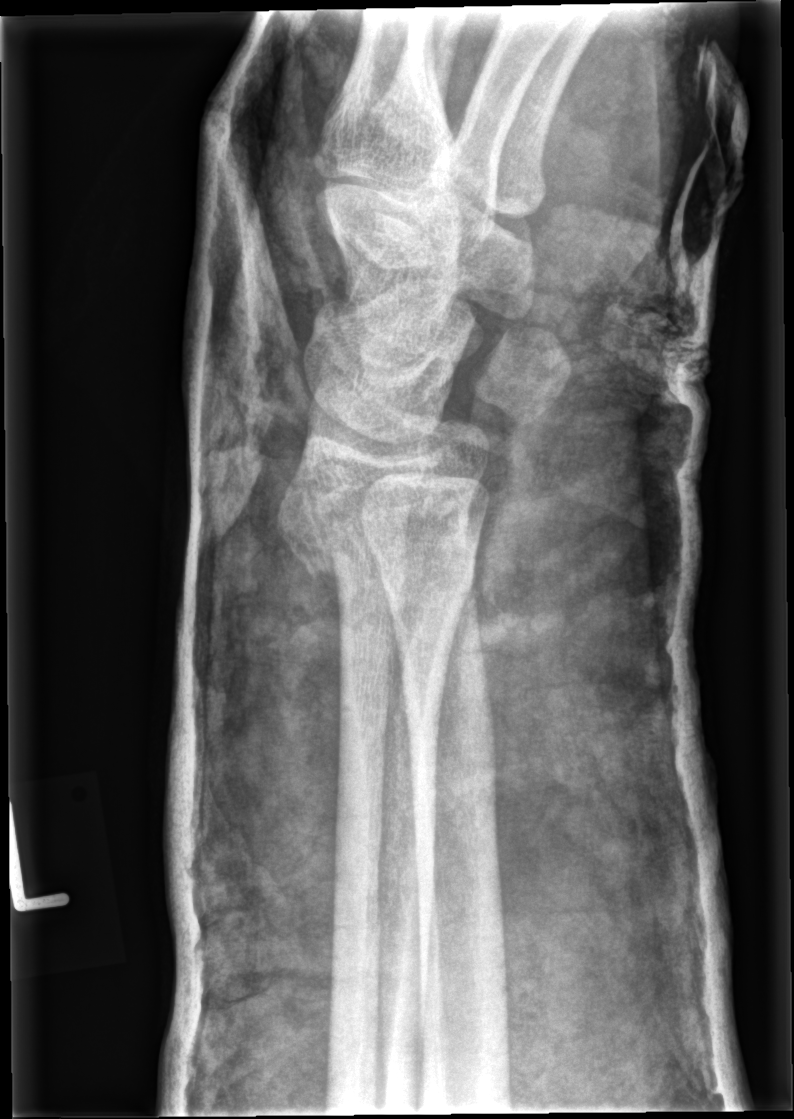

Left pediatric wrist radiograph | lateral | age 18 y, boy | cast present
Fracture = [x1=271, y1=471, x2=487, y2=583]
AO classification = 23r-M/3.1; 23u-E/7